Left wrist plain film | lateral projection | age 13.7 y, boy | Siemens | 76.8 mm image width:

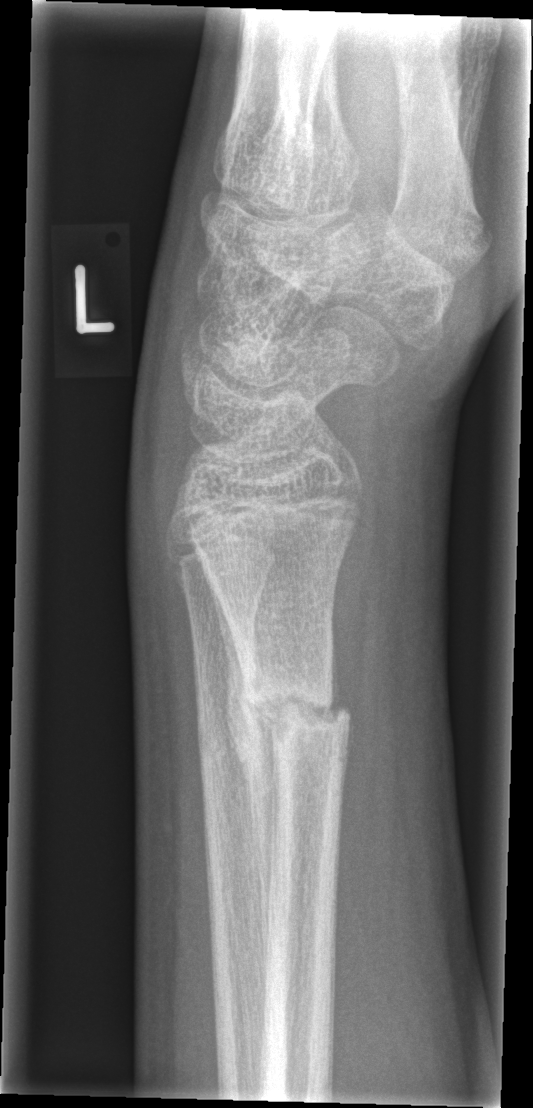

{"ao": "23r-M/3.1; 23u-M/2.1; 23u-E/7", "fracture": "233 668 355 753", "periostealreaction": "1 @ 199 552 286 995"}